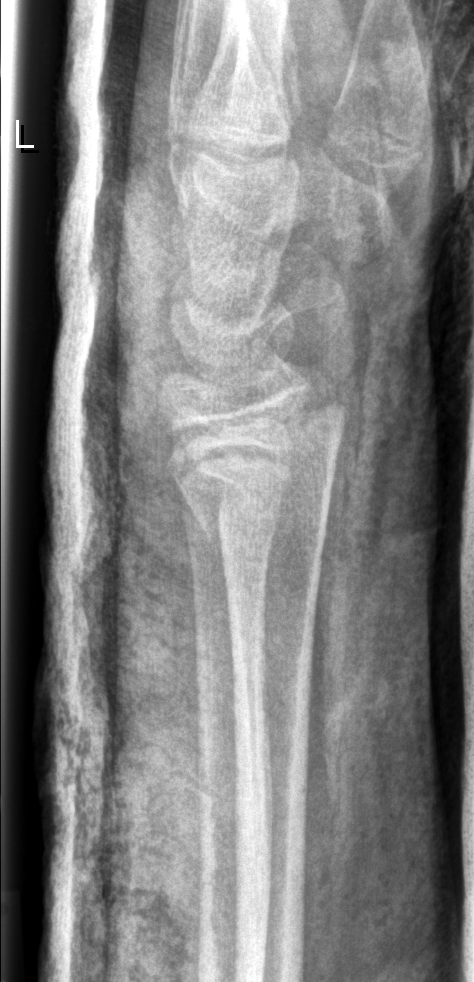

Lt plain radiograph of the wrist; lateral projection; 14.3y M; 474 by 982 pixels.
(coordinates are [x1, y1, x2, y2] in image pixels)
Q: Fracture present?
A: Fx: <165,398>-<351,547>
Q: AO code?
A: Fracture classified AO/OTA 23r-E/2.1